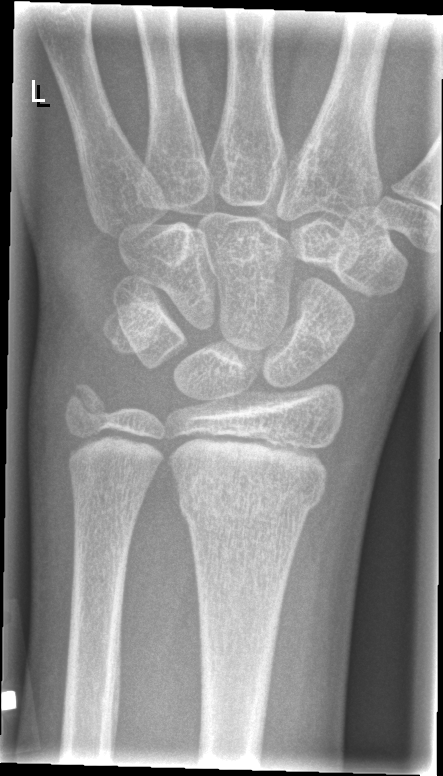
PA/AP, left wrist radiograph, index exam:
FINDINGS: Fracture: (left=174, top=467, right=326, bottom=523) (left=60, top=376, right=115, bottom=428). AO/OTA classification: 23r-M/2.1; 23u-E/7.